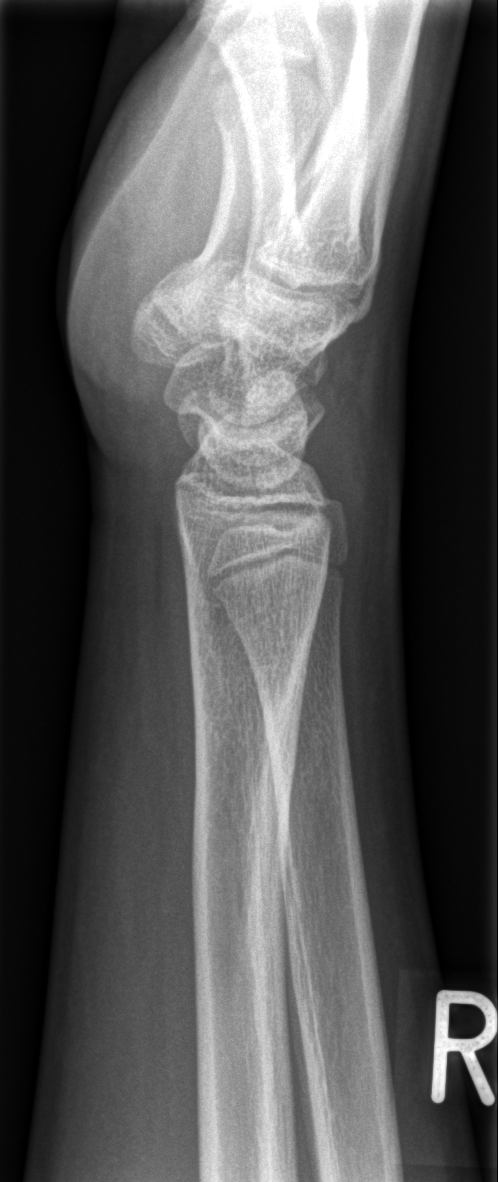 Lat view; Rt wrist plain film; presentation radiograph
  fracture: bbox(186, 610, 321, 1008)